Lateral projection | left wrist plain film | 5.1-year-old male | presentation radiograph.

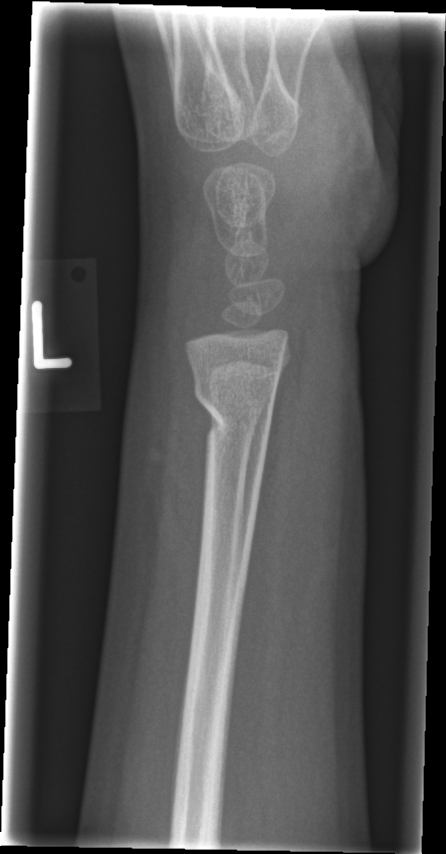
(boxes as x1,y1,x2,y2 (top-left / bottom-right, pixel units))
AO/OTA: 23r-M/2.1
bone fracture: 1 @ 189 369 280 444